Left wrist radiograph · PA view · 6.4-year-old girl · in cast · detector: Siemens. 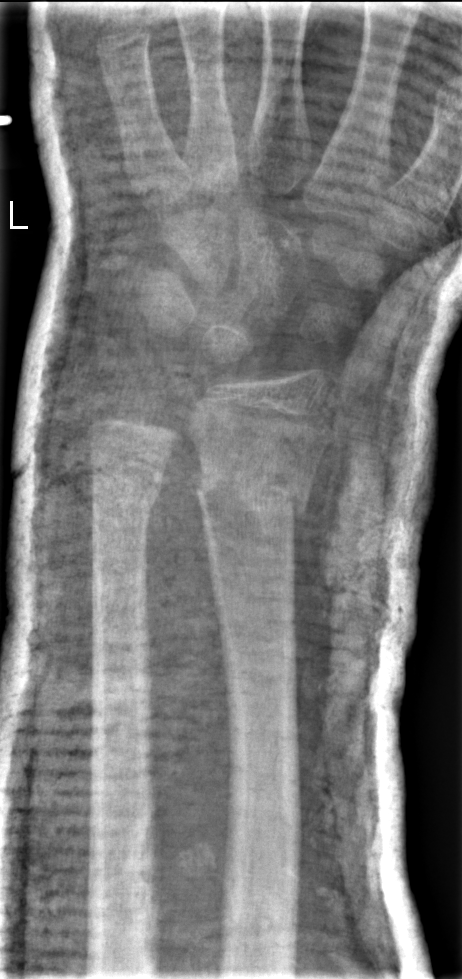 Bounding boxes in image-pixel xyxy.
AO code 23r-M/3.1; 23u-M/2.1.
Fx identified at 192 453 314 521; 86 463 166 518.